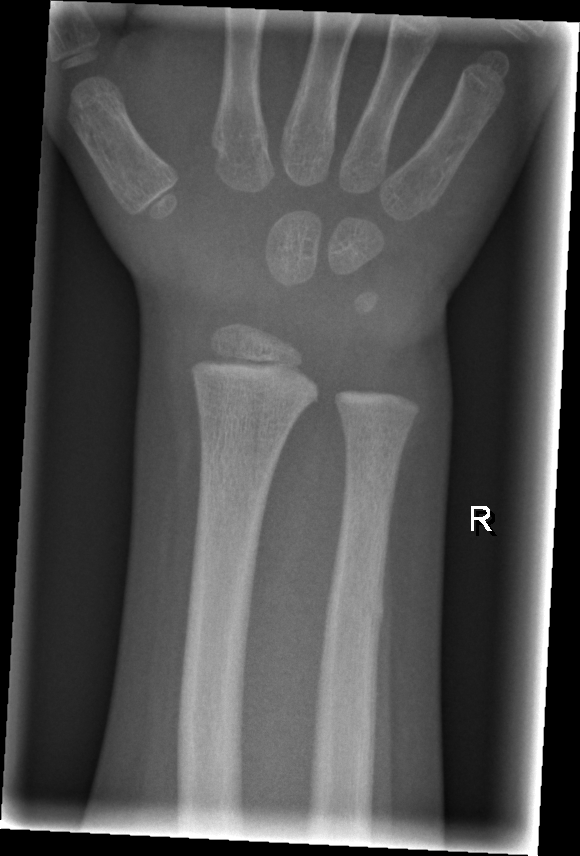
Right wrist plain radiograph of the wrist, PA, 4.5-year-old male, presentation radiograph, image width 83.5 mm
AO/OTA classification: 22u-D/2.1. Fx: [x1=319, y1=589, x2=387, y2=640].